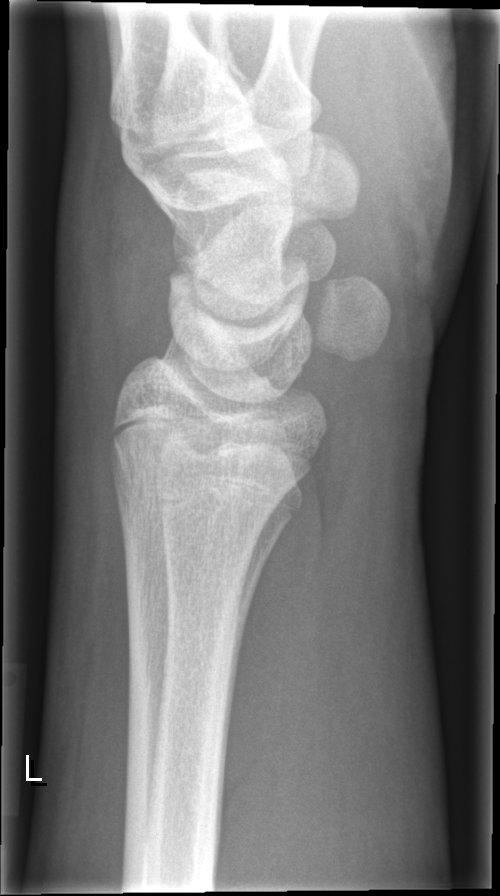
Lat projection; L plain radiograph of the wrist; pediatric patient (male, age 16.1); index exam.
AO code = 72B(b)
Pronator quadratus fat-pad sign = 217,431,337,838
Fracture = present but not clearly seen in this view